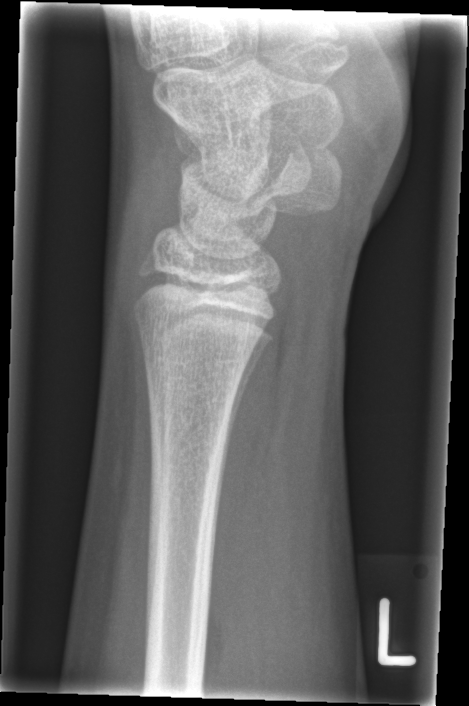
Lat view; left wrist XR; pediatric patient (female, age 11.5); presentation radiograph; 469 by 706 pixels —
Fracture: none labeled.